Lat view · Lt wrist plain film · female, 4.8 yo · follow-up study · 408 by 600 pixels: 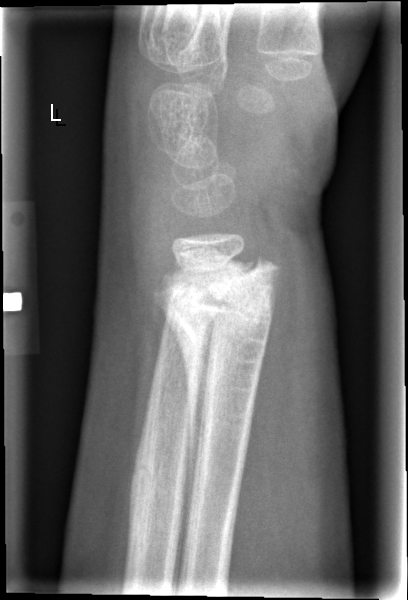

(bounding boxes in image-pixel xyxy)
Q: What is the AO/OTA classification?
A: AO/OTA classification: 23r-E/2.1; 23u-M/2.1
Q: Locate any periosteal reaction.
A: Periosteal thickening: [162, 304, 214, 538]
Q: Fracture present?
A: One fracture at [149, 251, 284, 350]